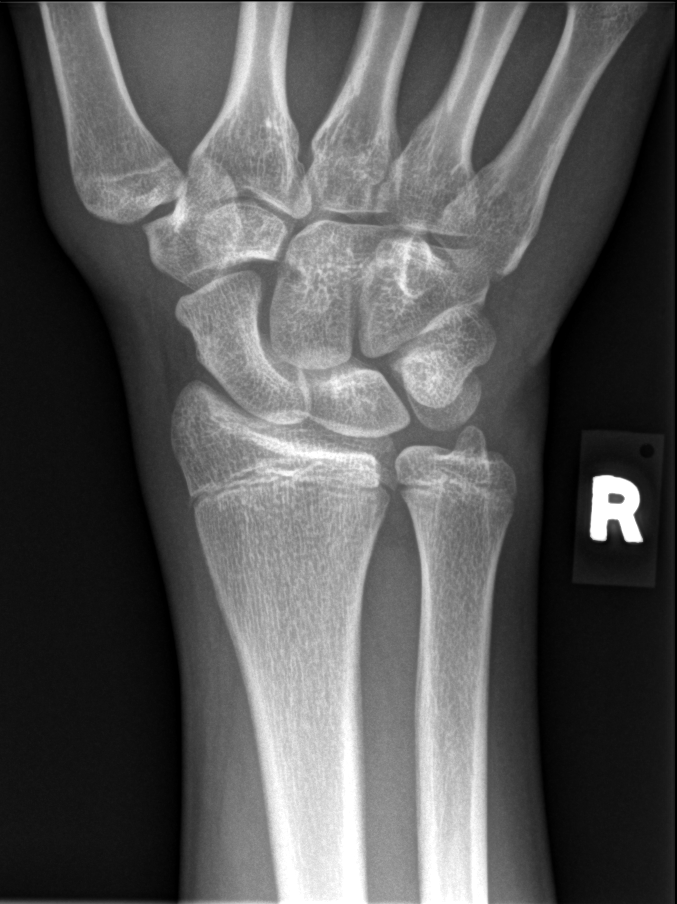

PA projection | right wrist pediatric wrist radiograph | 14.5y M | 677 x 904 px
Fracture = none labeled